PA projection | right pediatric wrist radiograph | pediatric patient (girl, age 6.7) | presentation radiograph —

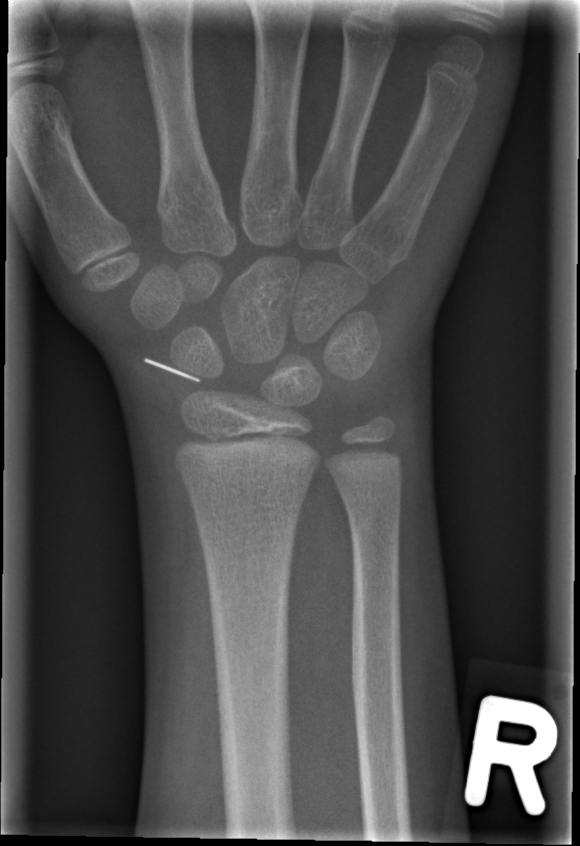
hardware = 1 @ [x1=142, y1=356, x2=202, y2=384]
bone fracture = none labeled